Lat view; Lt plain radiograph of the wrist; in cast
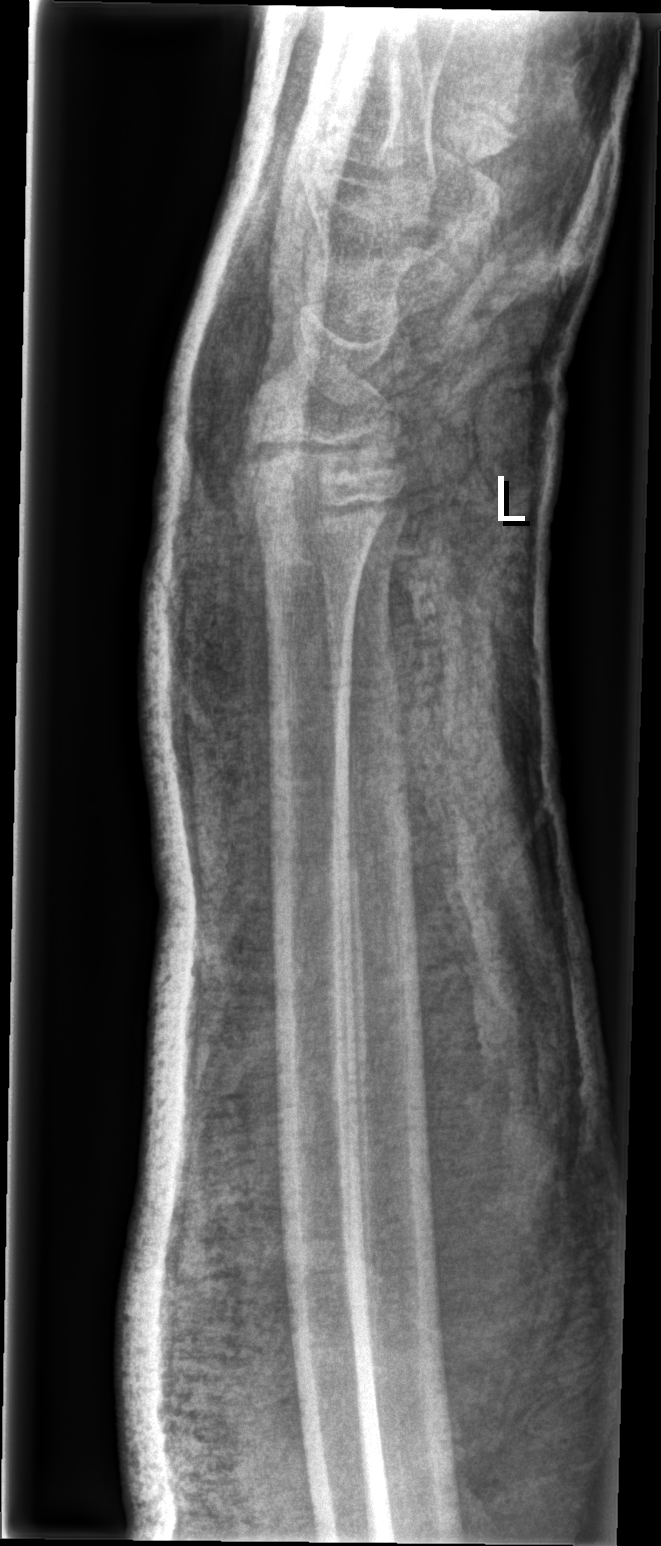 Pixel coordinates, top-left origin, xyxy.
One bone fracture at 226,418,406,542.
AO/OTA classification: 23r-E/2.1; 23u-E/7.